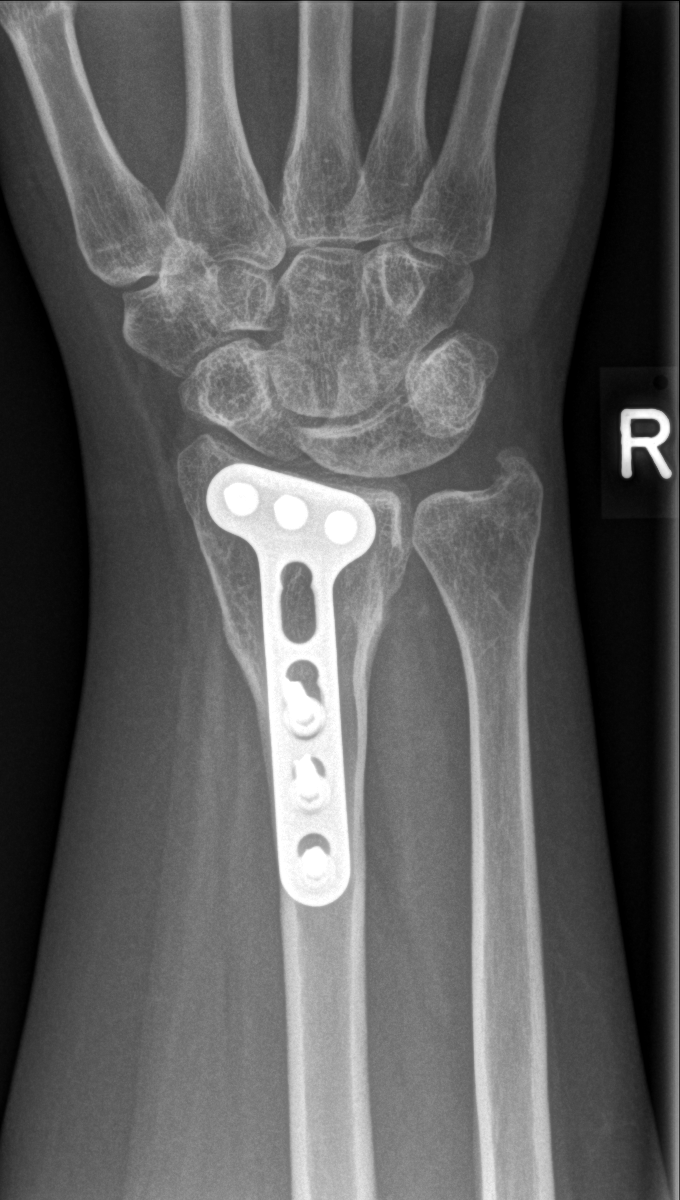

Right wrist plain radiograph of the wrist | frontal view | age 16.3 y, girl | acquired on Siemens | 680 x 1200 px.
Fx = bbox(204, 525, 406, 704); bbox(484, 438, 549, 502)
osteopenia = present
metallic hardware = 1 @ bbox(209, 469, 371, 903)